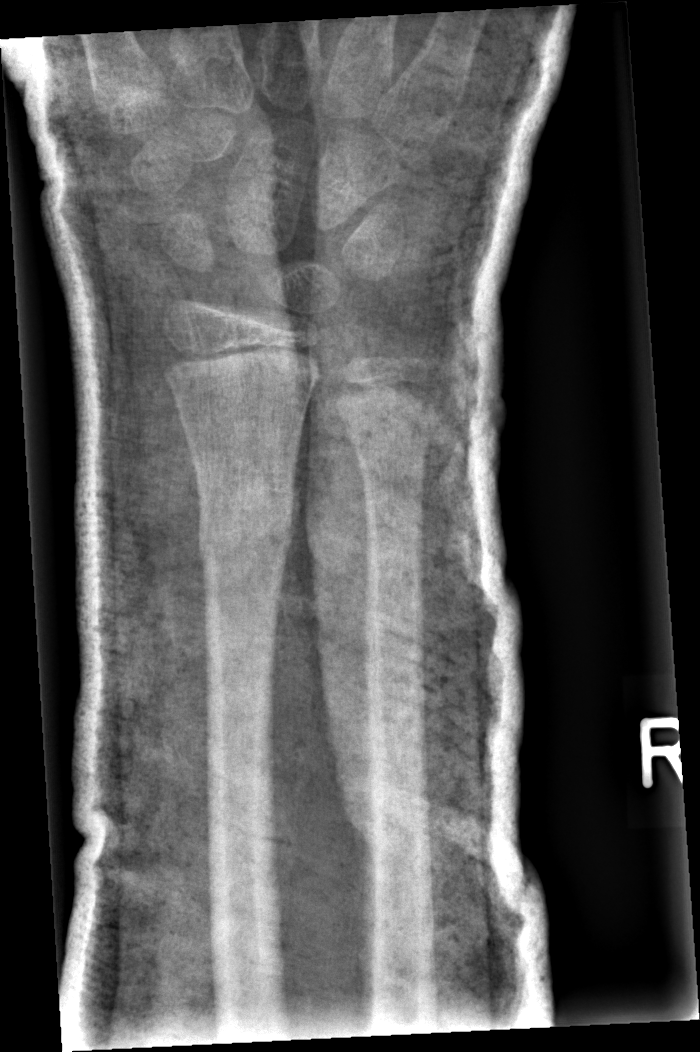

AP projection · Rt wrist X-ray · 700x1052:
Findings: Bone fracture — 192,479,300,573.